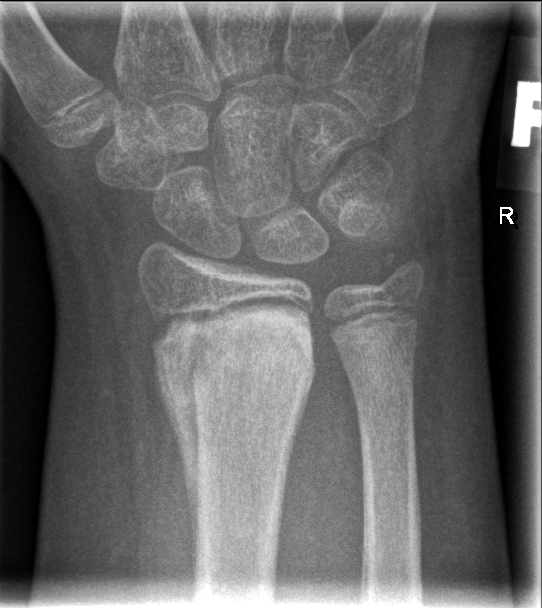 Frontal, right wrist XR, female, 10.7 yo, 542x608
fracture: 2 @ (155, 295, 320, 418) (371, 248, 428, 297)
AO/OTA: 23r-E/2.1; 23u-E/7
periosteal new bone: (153, 345, 204, 591)